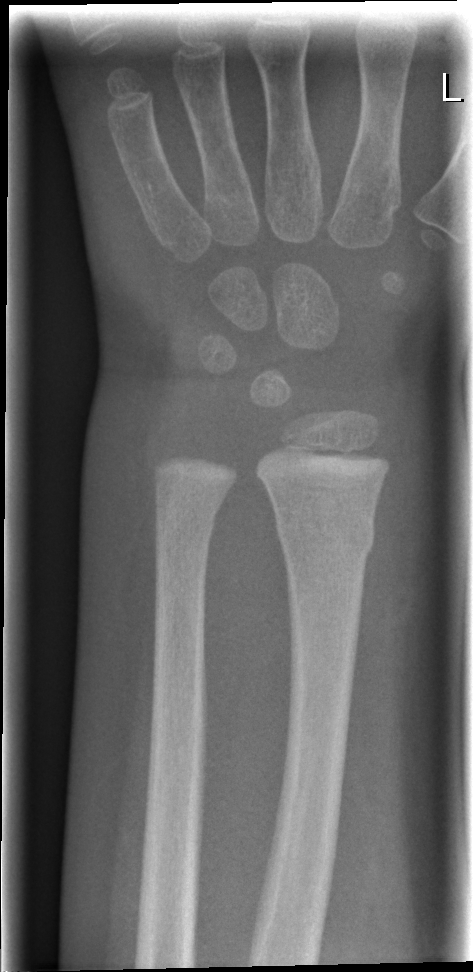
L wrist X-ray | frontal projection:
• Fracture identified at 270 509 381 564
  150 502 221 546.
• Fracture classified AO/OTA 23-M/2.1.